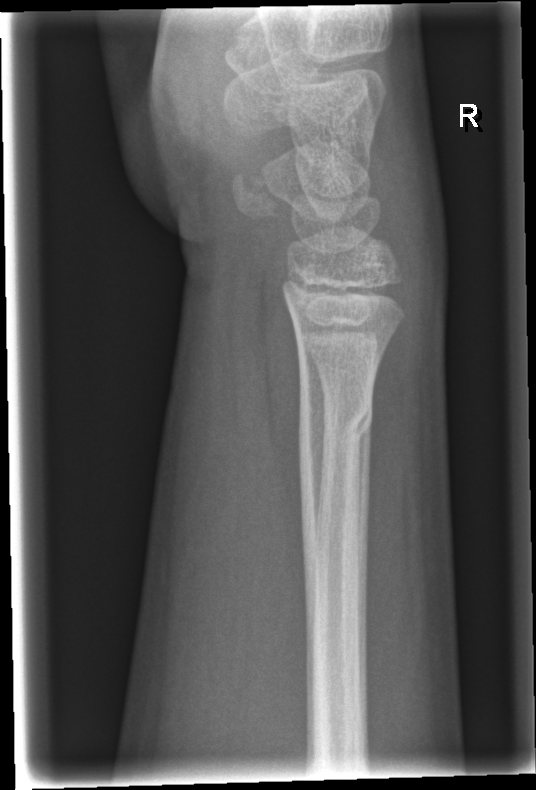 Lateral, Rt wrist radiograph, initial study:
FINDINGS: One Fx at bbox(296, 387, 376, 462). AO code 23r-M/2.1.